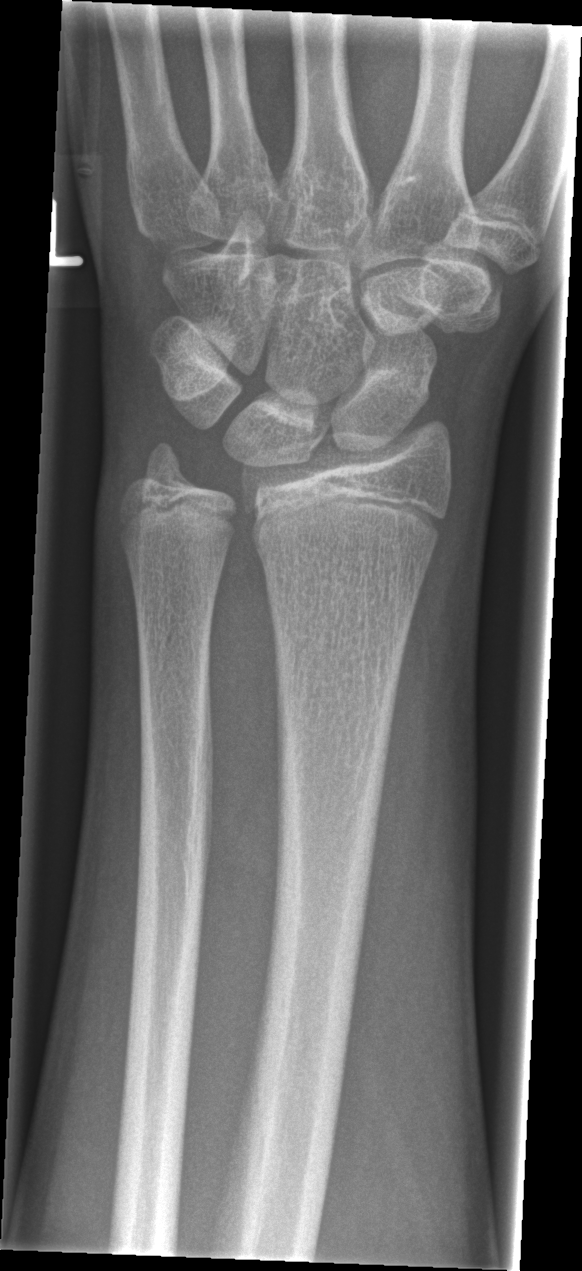 Left wrist plain film · posteroanterior · age 13.7 y, girl —
Q: Is there a fracture?
A: No fracture annotation